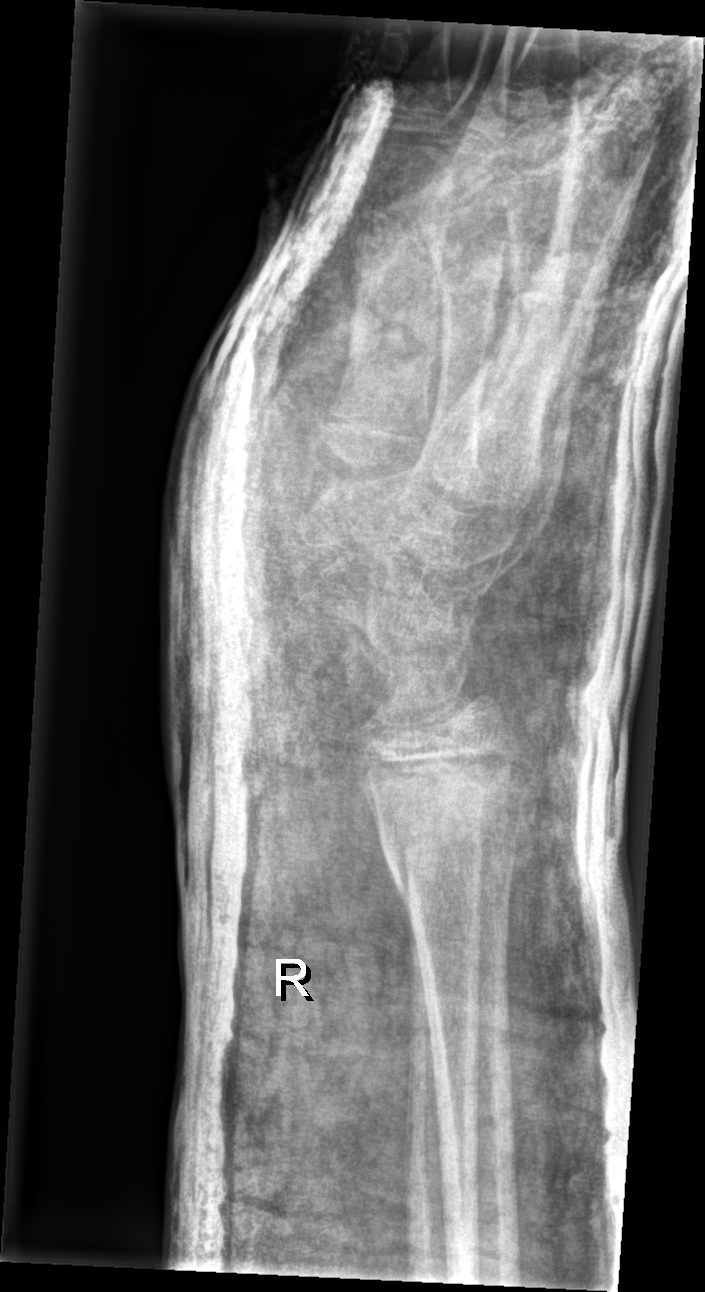

Right wrist plain film, lateral, age 12.8 y, boy, cast present, acquired on Siemens
AO classification = 23r-M/3.1
Bone fracture = (360, 752, 528, 916)